L wrist plain film, posteroanterior view

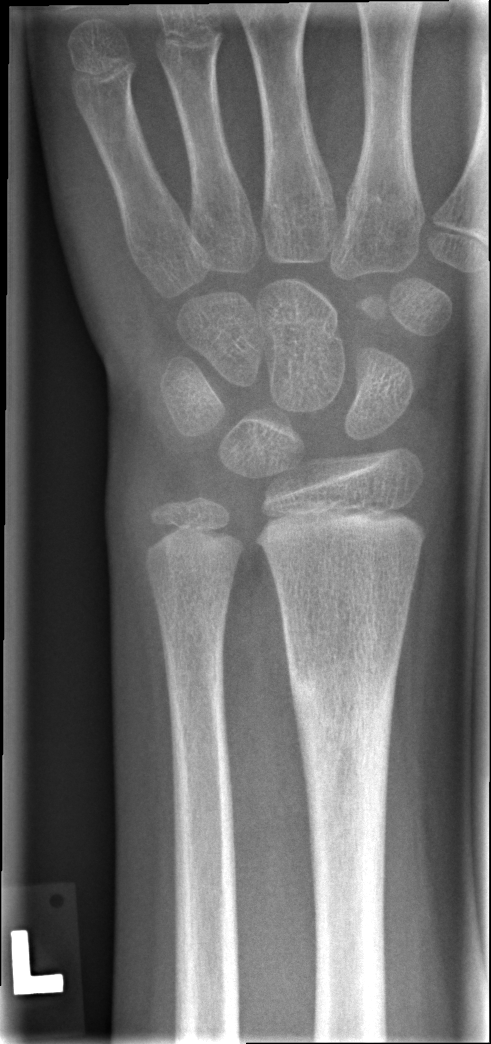

bone fracture: 1 @ 287,652,399,825